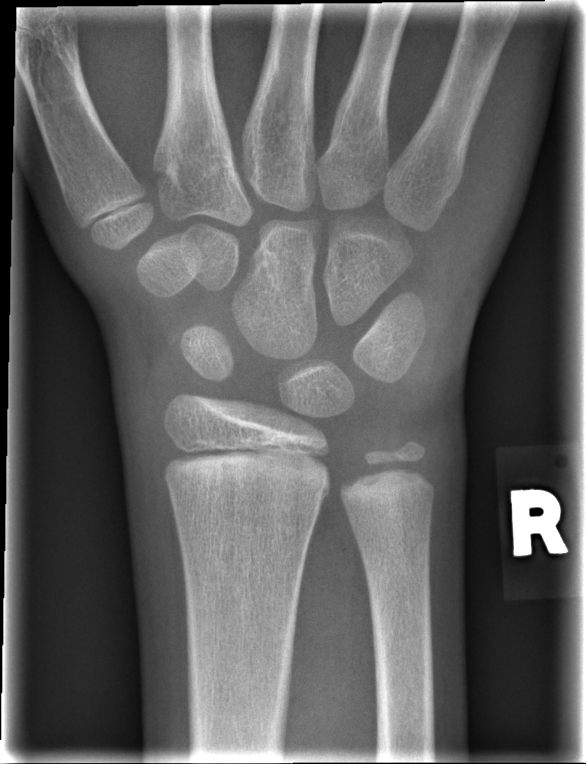 Right wrist plain film · AP · male, 8.8 yo · 586x764 —
* Fx: none.